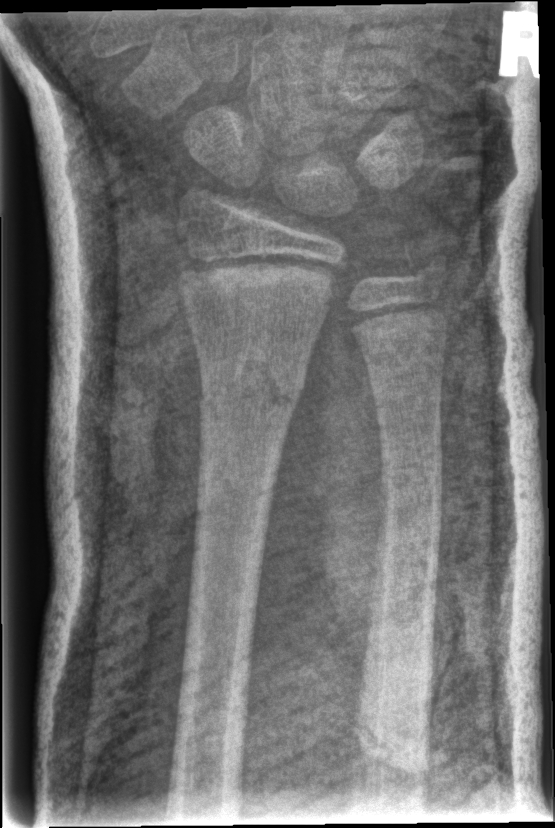

PA/AP projection, R wrist X-ray, subsequent exam.
(bounding boxes in image-pixel xyxy)
AO code: 22u-D/2.1; 23r-M/2.1; 23u-E/7
Fx: 3 @ (left=192, top=333, right=306, bottom=429), (left=373, top=450, right=448, bottom=517), (left=400, top=237, right=451, bottom=285)